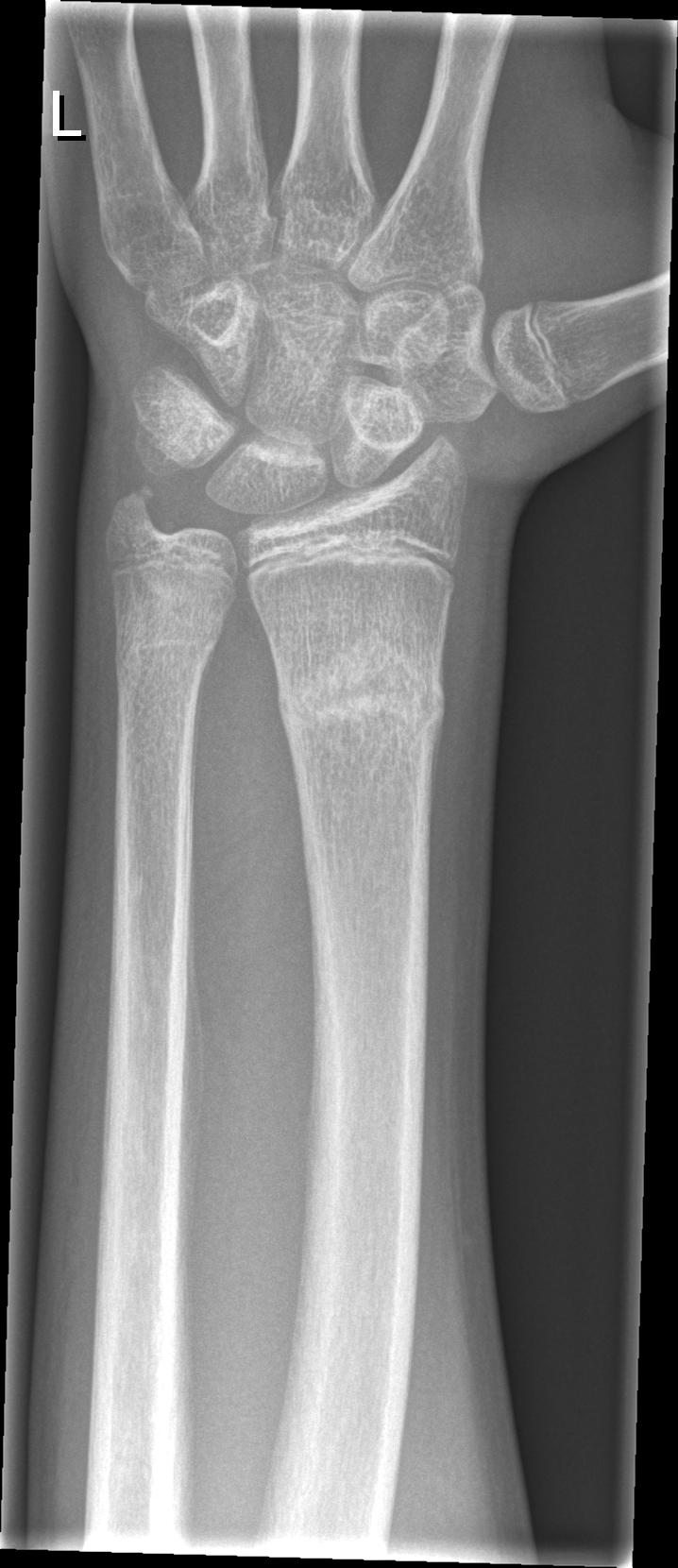 L wrist radiograph; PA view; follow-up.
{"fracture": "272,632,449,758\n  107,571,229,687\n  102,478,169,546", "periostealreaction": "190,635,221,827", "osteopenia": "present"}